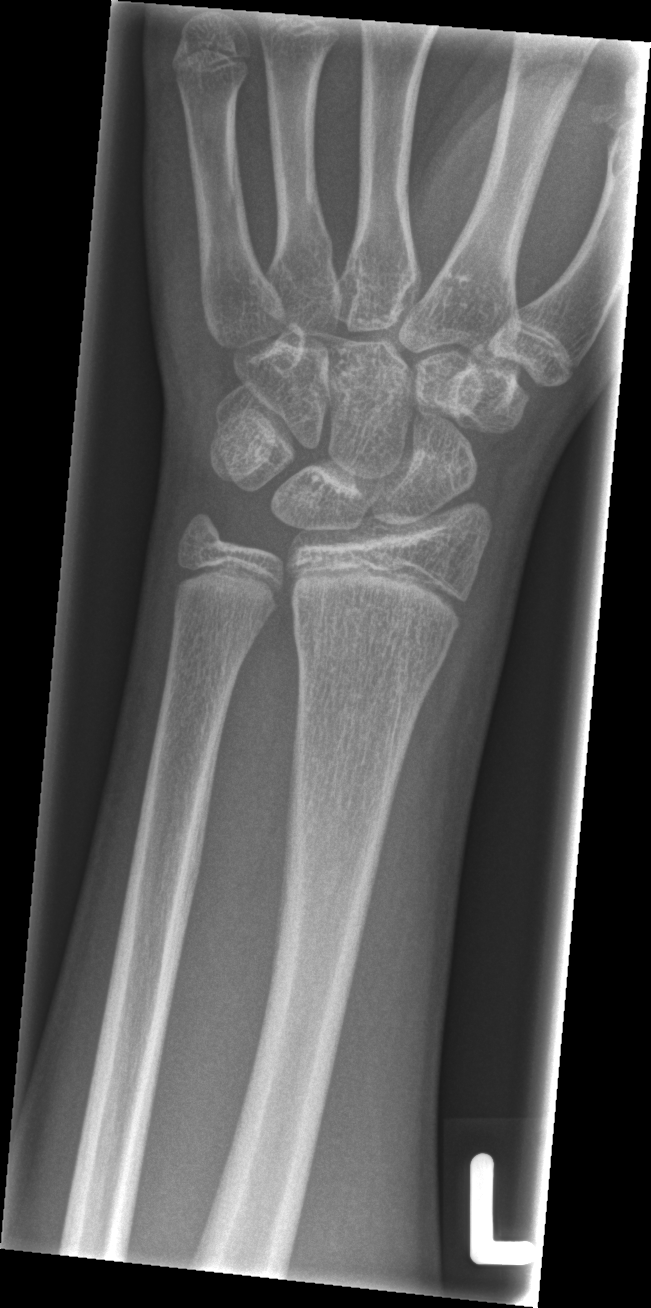 Frontal view; left wrist plain film; girl, 12.6 yo; 93.7 mm image width.
{"fracture": "1 @ [x1=291, y1=599, x2=452, y2=676]", "ao": "23r-M/2.1"}